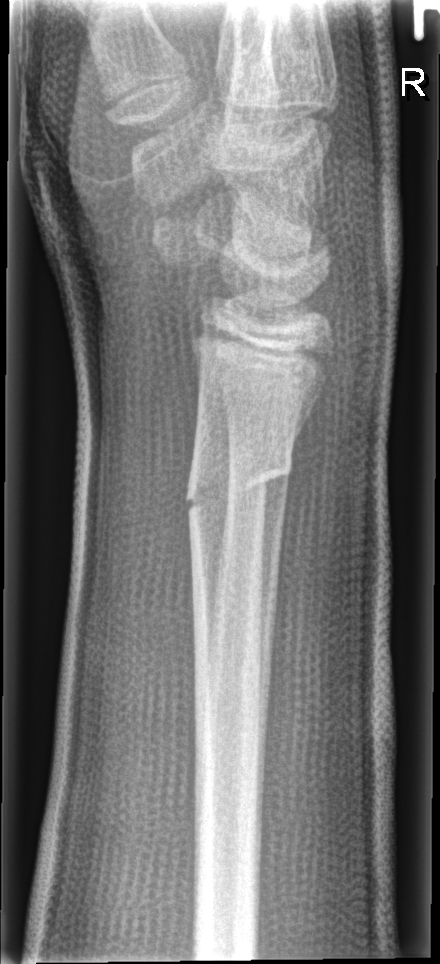 Rt wrist X-ray | lat view | pediatric patient (girl, age 11.1) | imaged through cast | detector: Siemens
Bone fracture — [184, 456, 295, 520].